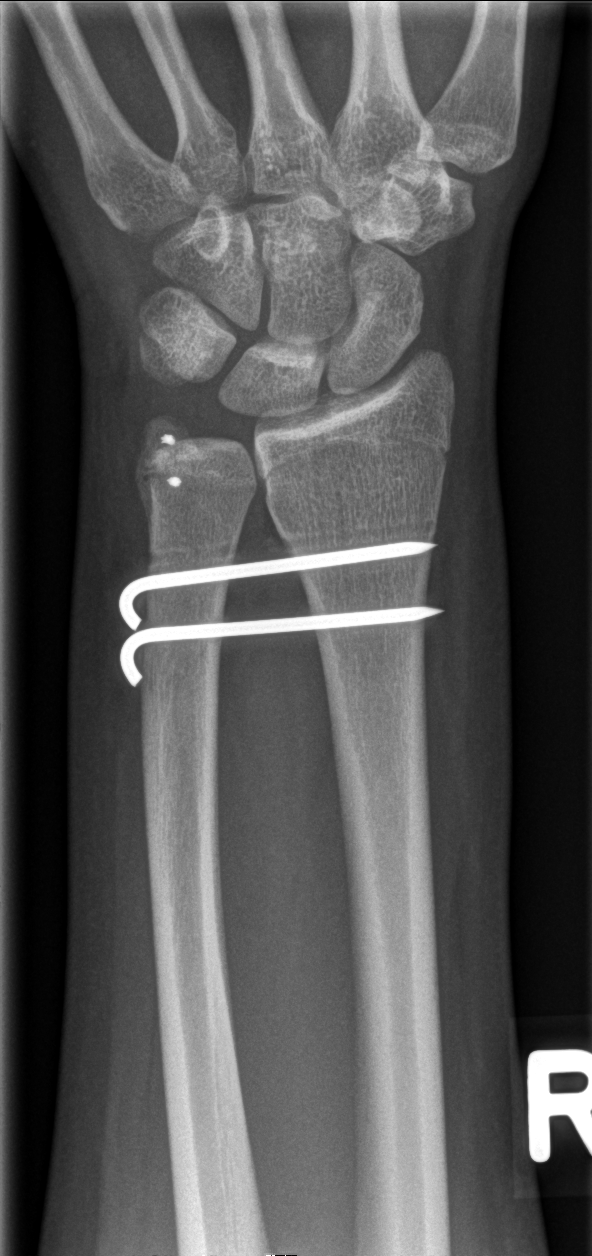
Right wrist X-ray · frontal view · age 17.1 y, female · follow-up:
- Osseous anomalies — (left=277, top=515, right=442, bottom=550) (left=145, top=537, right=241, bottom=569).
- No Fx annotated.
- Metallic implants — (left=110, top=546, right=436, bottom=629) (left=109, top=615, right=443, bottom=692) (left=142, top=429, right=196, bottom=484).